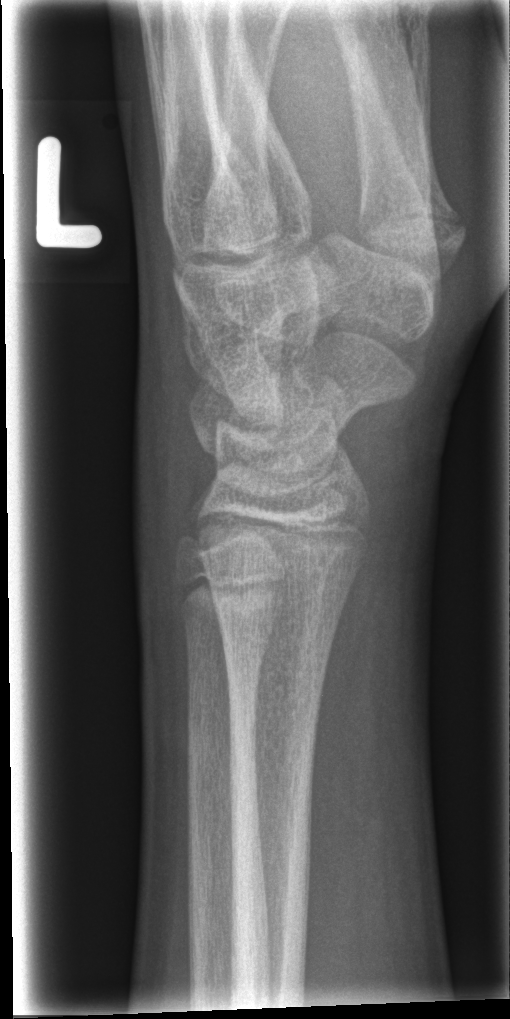
L plain radiograph of the wrist, lat projection, pediatric patient (boy, age 14.7)
{"fracture": "none labeled"}